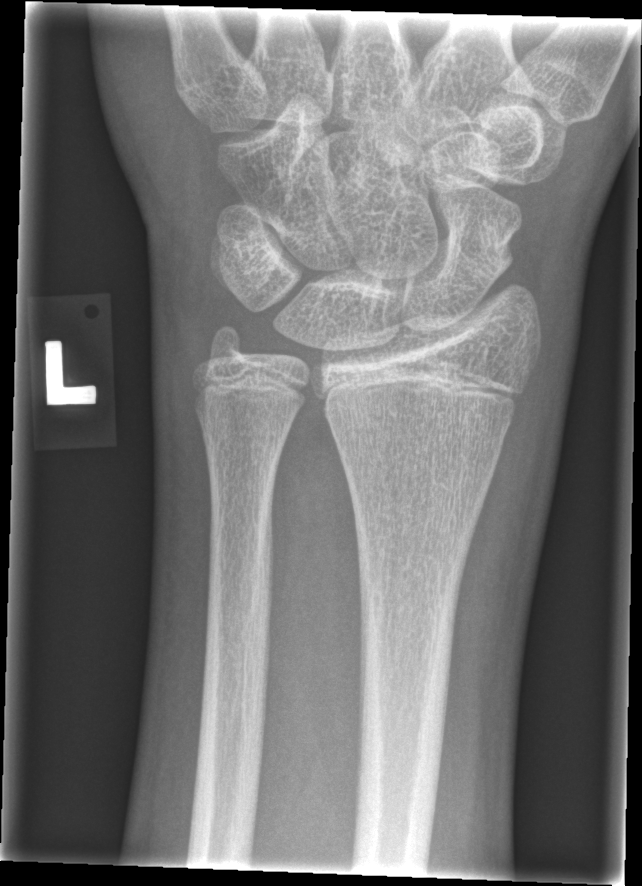 Posteroanterior projection | Lt wrist radiograph | 14.3-year-old male | index exam.
- No Fx annotated.